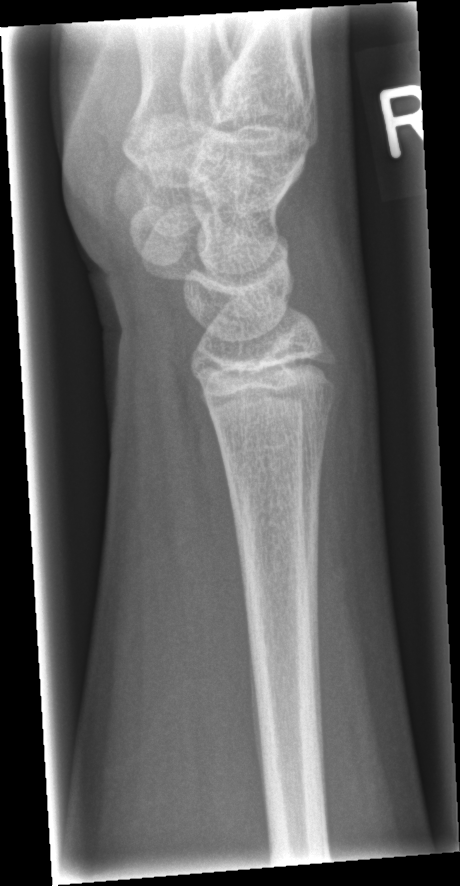
Lat view | Rt wrist XR | 11.9-year-old girl | index exam | 460 x 886 px:
No Fx annotated.